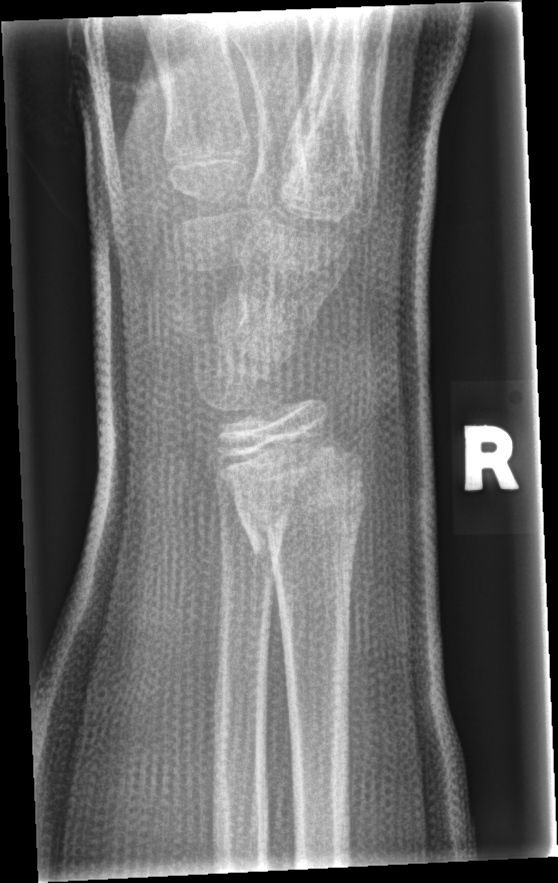

Lat projection | R wrist XR | age 10.1 y, boy —
Coordinates are [x1, y1, x2, y2] in image pixels.
AO/OTA classification: 23r-E/2.1.
Fracture — 218,422,374,564.